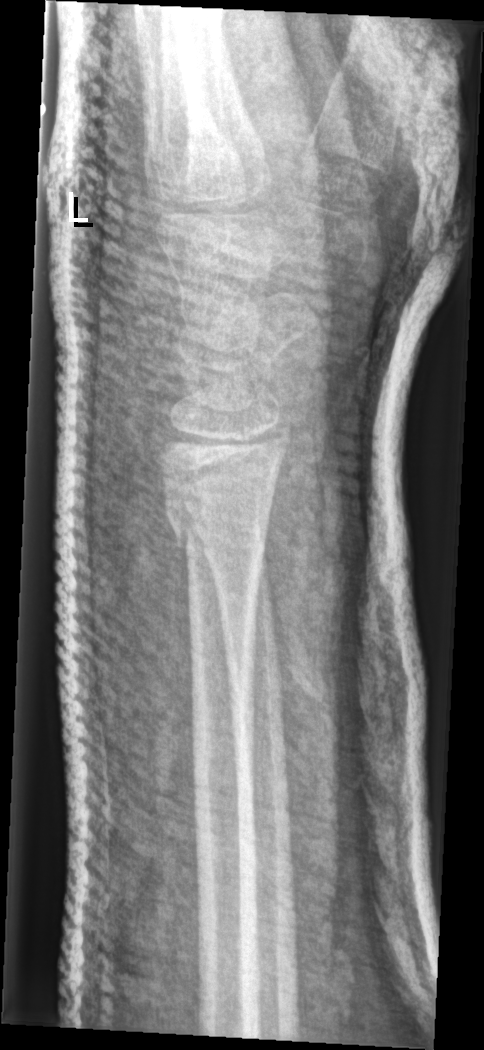 Left wrist X-ray; lateral; subsequent exam; cast present; 484 x 1050 px:
Q: What is the AO/OTA classification?
A: AO/OTA classification: 23-M/2.1
Q: Is there a fracture?
A: Fracture — (left=164, top=485, right=272, bottom=555)